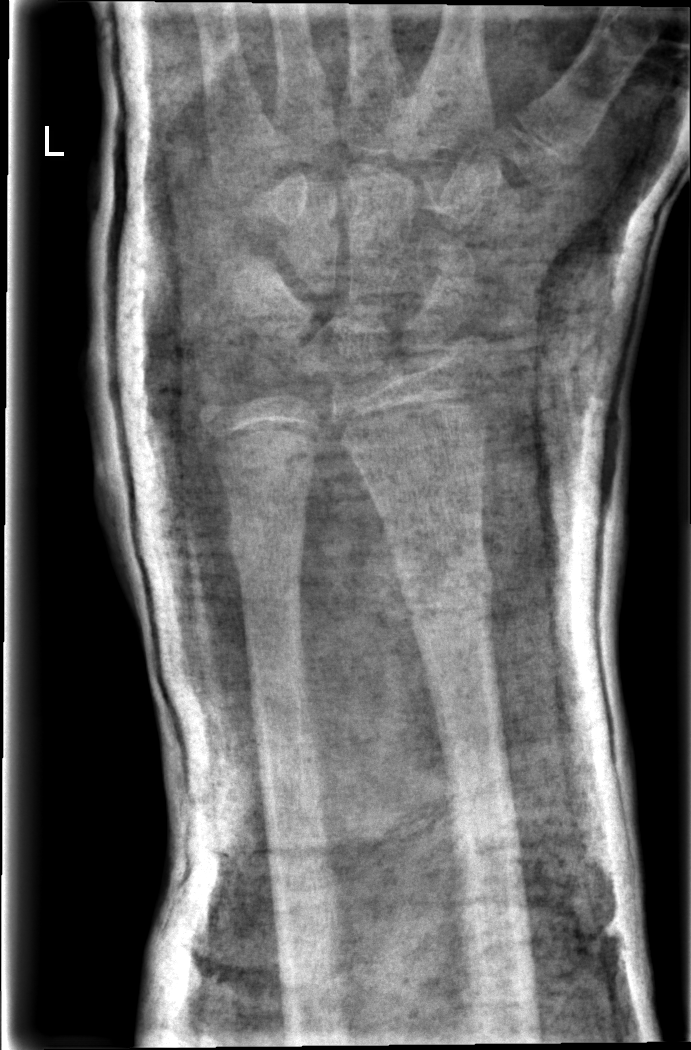

PA/AP view, left wrist plain radiograph of the wrist, detector: Siemens.
Fracture classified AO/OTA 23-M/2.1. Bone fracture identified at (left=399, top=554, right=497, bottom=621), (left=220, top=514, right=310, bottom=572).